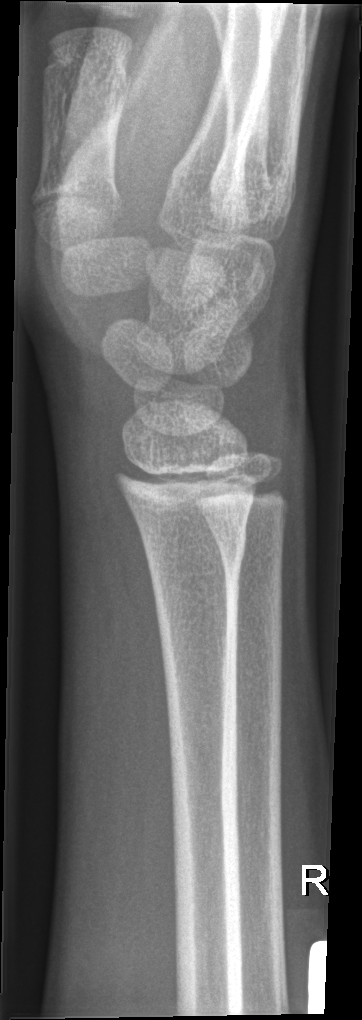
Right wrist plain film, lat projection, 9.5-year-old boy
{"_coords": "bounding boxes in image-pixel xyxy", "ao": "23r-M/2.1", "fracture": "bbox(140, 511, 253, 586)"}